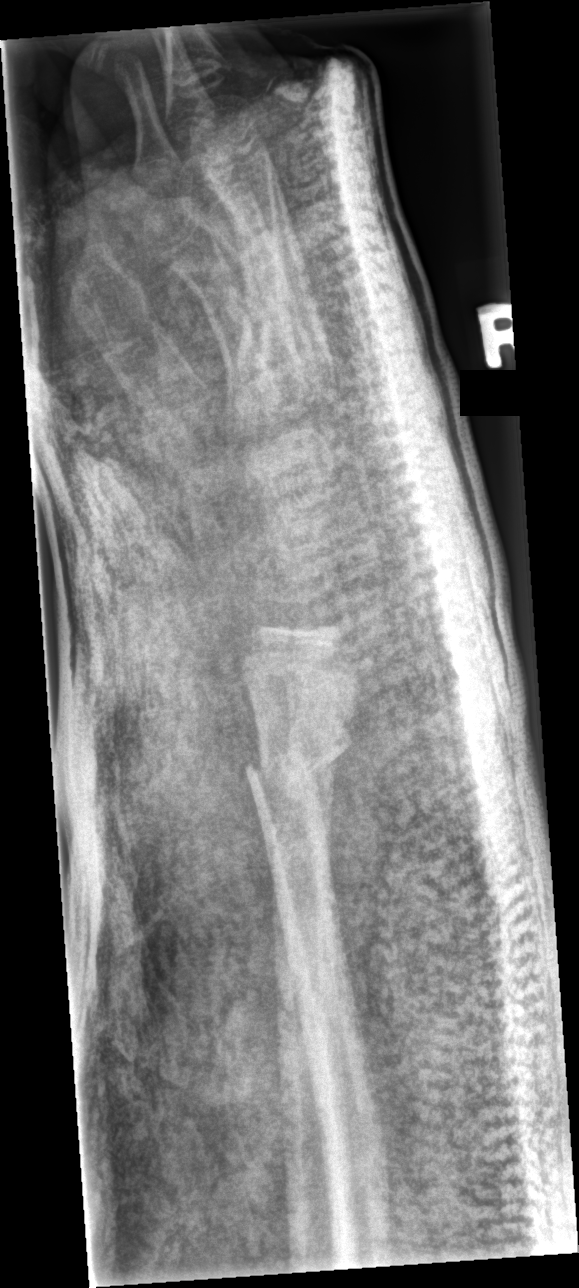

Lateral view, Rt wrist XR, boy, 6.6 yo, 83.4 mm image width —
Bounding boxes in image-pixel xyxy.
Bone fracture: 244 720 356 798.
AO code 23-M/3.1.